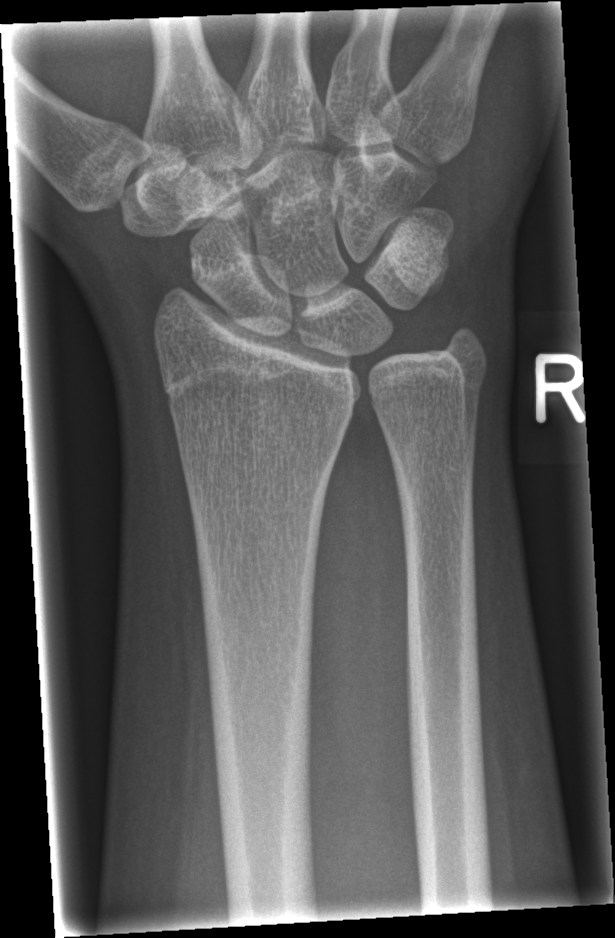
Frontal view · right wrist XR · age 17.1 y, girl —
Q: Any fracture seen?
A: Fx: none